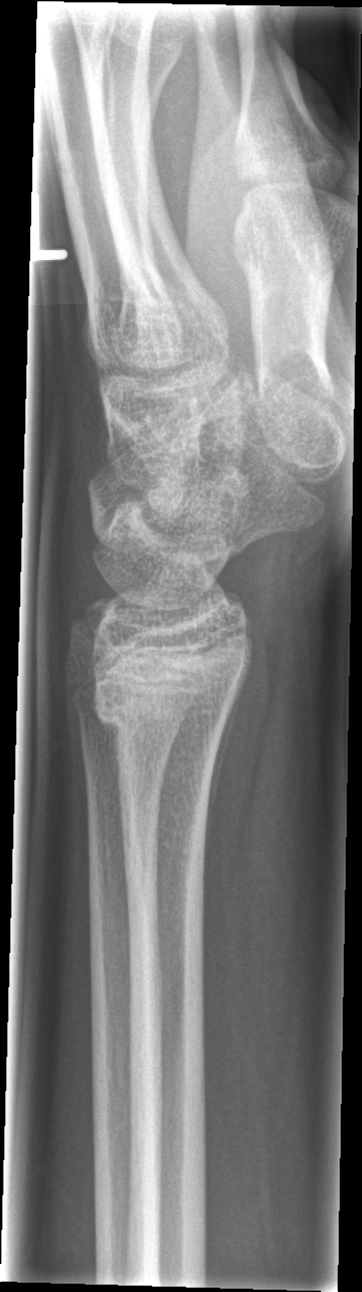
Lt wrist X-ray; lateral projection; follow-up
FINDINGS — (coordinates are [x1, y1, x2, y2] in image pixels) Decreased bone density (osteopenia). One Fx at (89, 640, 244, 729).